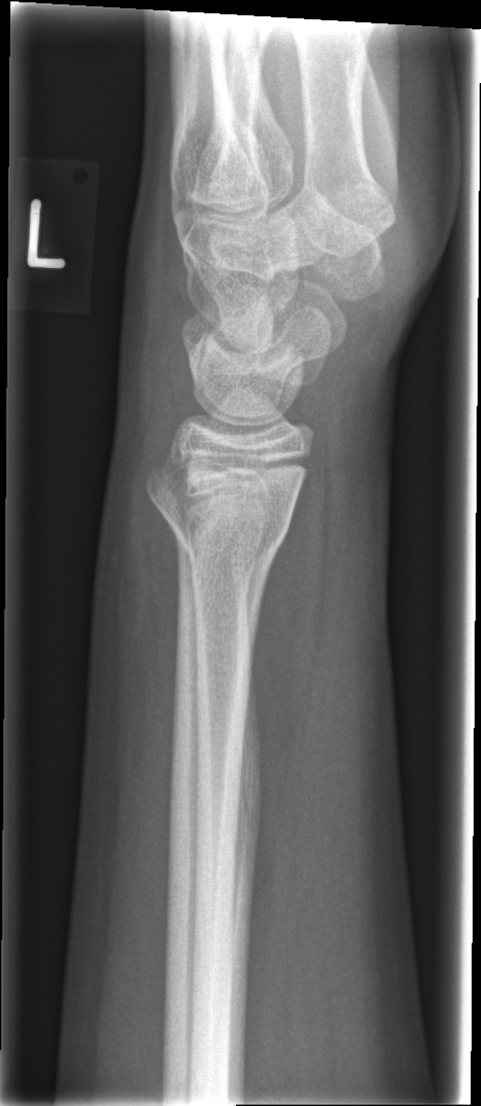 L pediatric wrist radiograph · lat · image 69.3 mm wide:
FINDINGS — Fracture classified AO/OTA 23r-M/3.1. Fracture — 140,449,307,565.